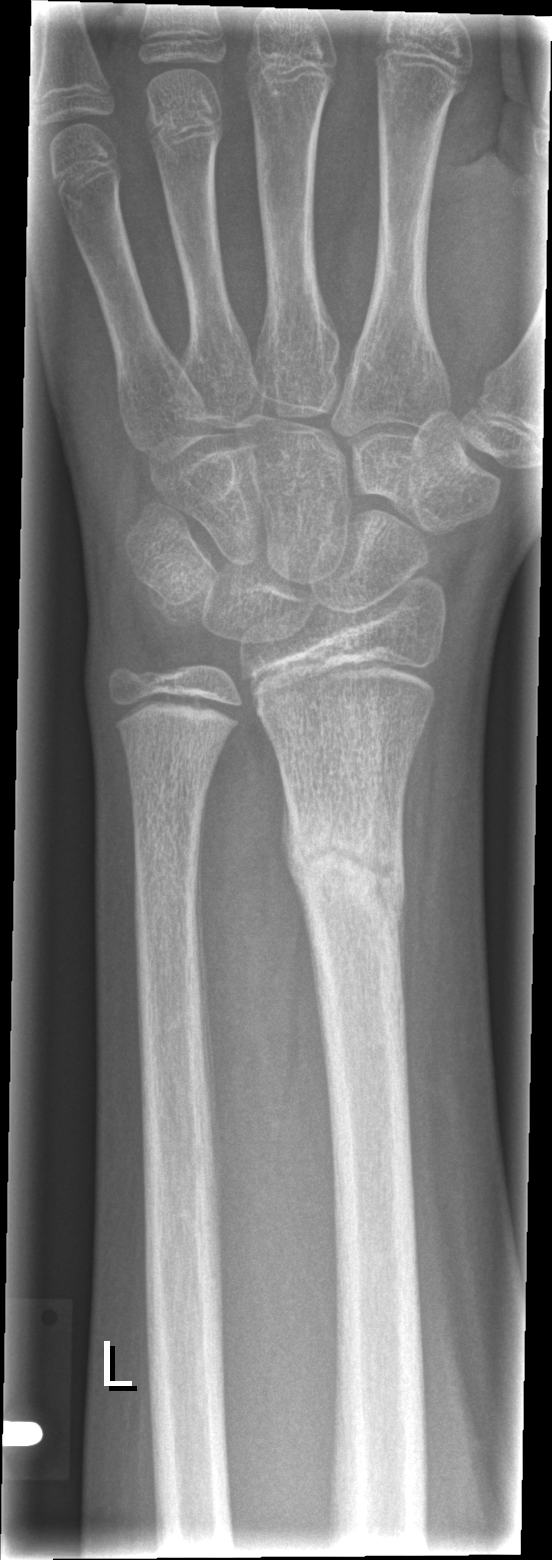 Left plain radiograph of the wrist | AP view | detector: Siemens:
Findings: (boxes as x1,y1,x2,y2 (top-left / bottom-right, pixel units)) Bone fracture: 280 808 415 932. One periosteal thickening at 279 787 314 973. AO/OTA classification: 23r-M/3.1. Osteopenic.